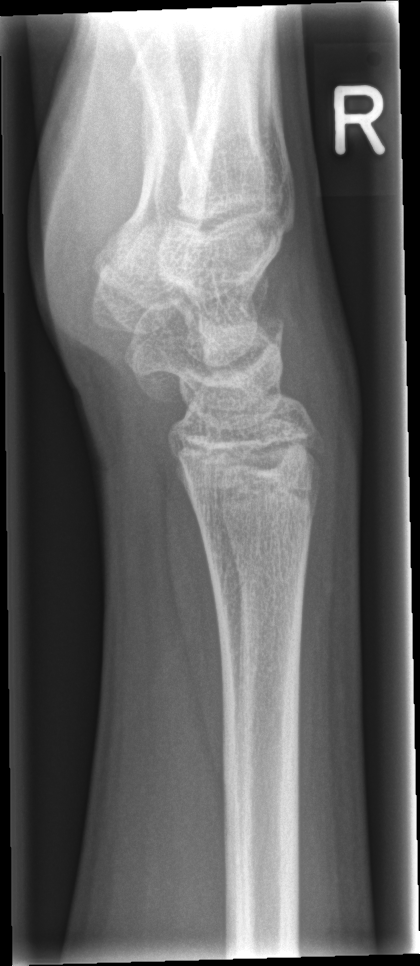

Rt wrist plain film, lateral view, 14.2y F:
Fracture: none labeled.